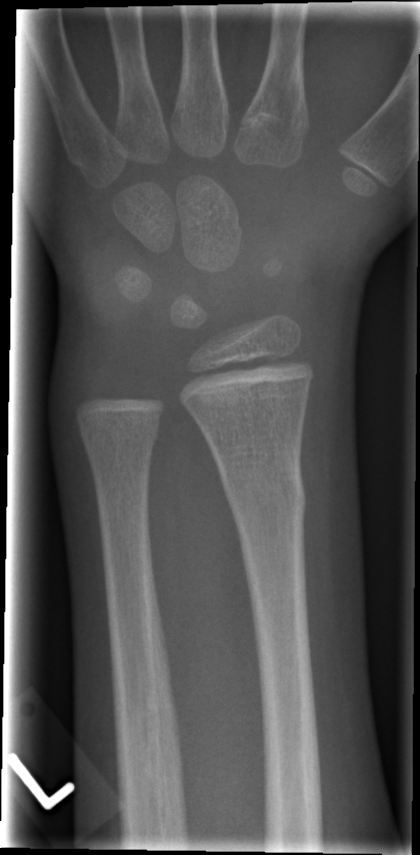 Frontal; left wrist plain radiograph of the wrist; detector: Siemens:
AO/OTA: 23-M/2.1
Bone fracture: 2 @ <219,459>-<311,518>, <77,422>-<163,473>